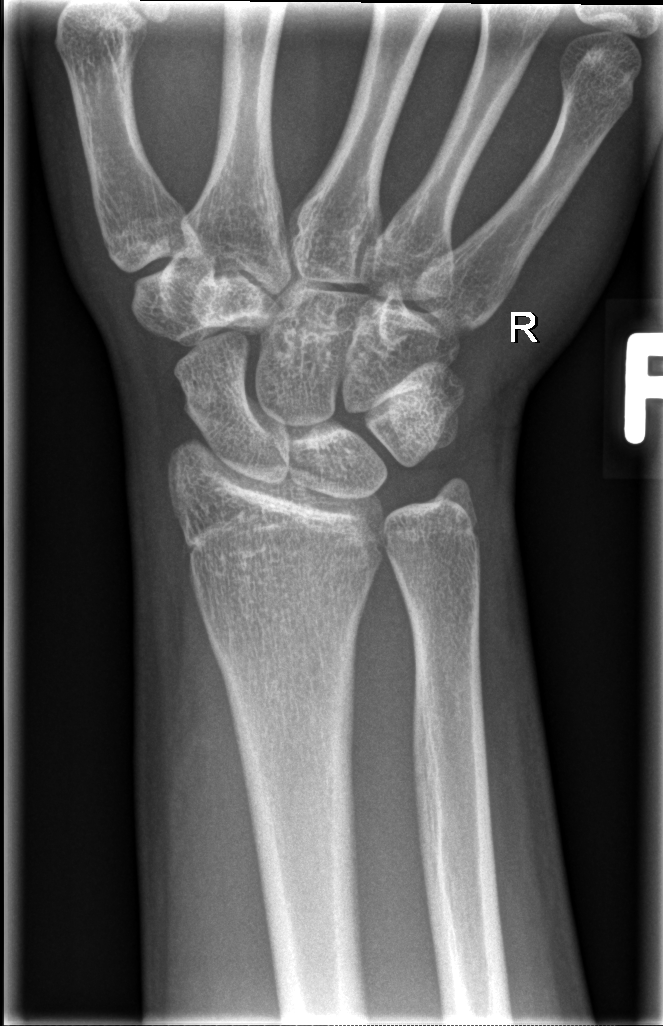

PA | right wrist plain film | age 15.3 y, girl | acquired on Siemens.
Findings: Fracture: none labeled.